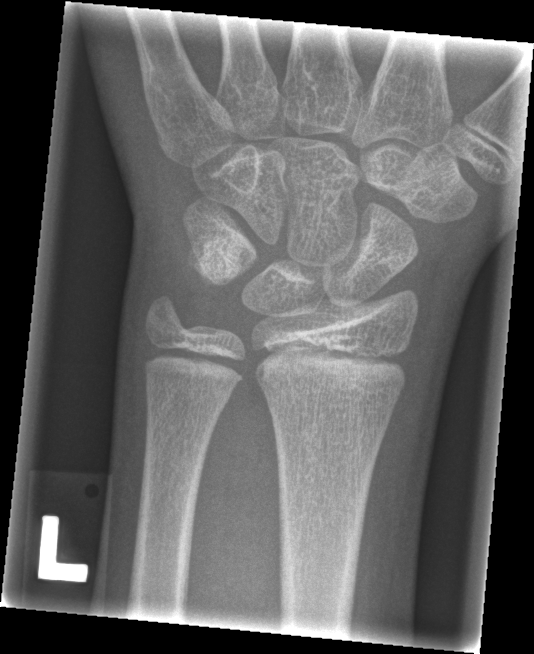

PA view; left pediatric wrist radiograph; presentation radiograph:
Fx: none labeled